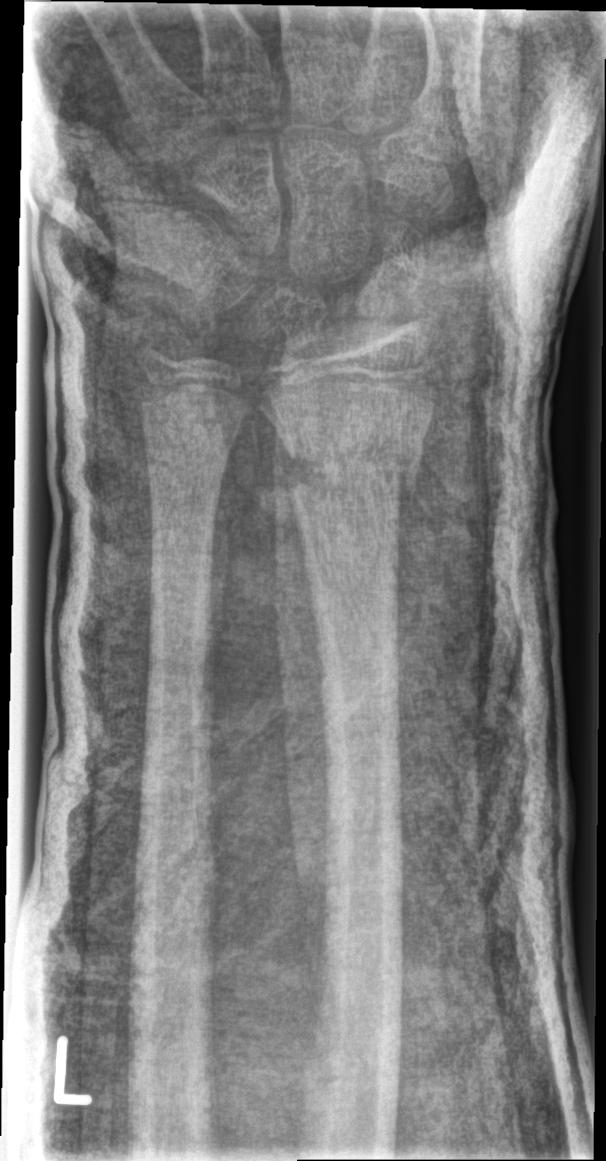
PA/AP · Lt wrist plain film —
Bone fracture: [x1=270, y1=414, x2=428, y2=510]
AO code: 23r-M/3.1; 23u-M/2.1